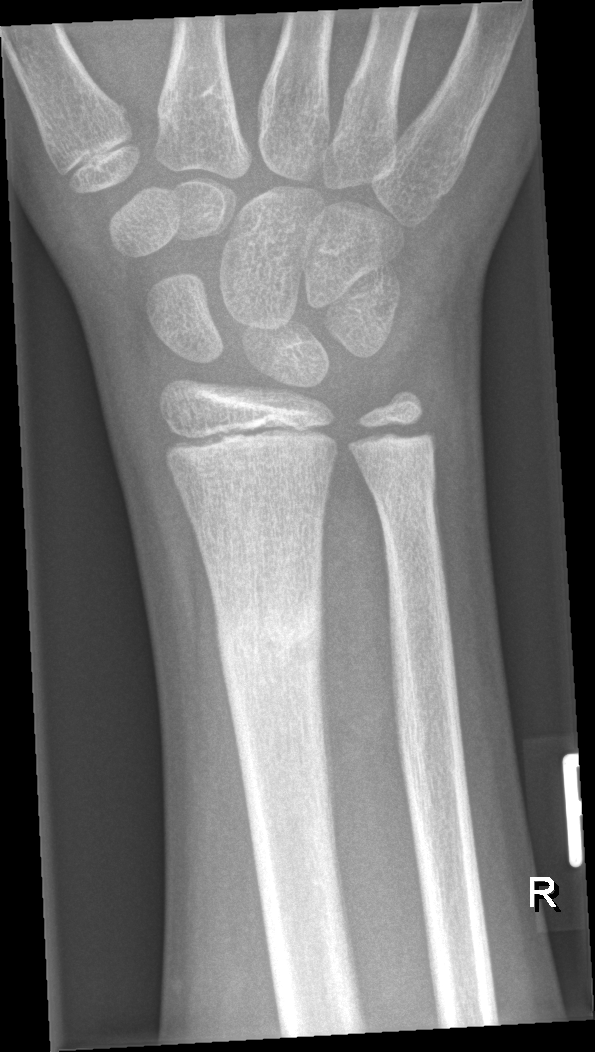 Right wrist X-ray · PA projection · boy, 10.8 yo.
Fracture identified at 208,577,328,686 | 362,442,444,525.
AO code 23-M/2.1.